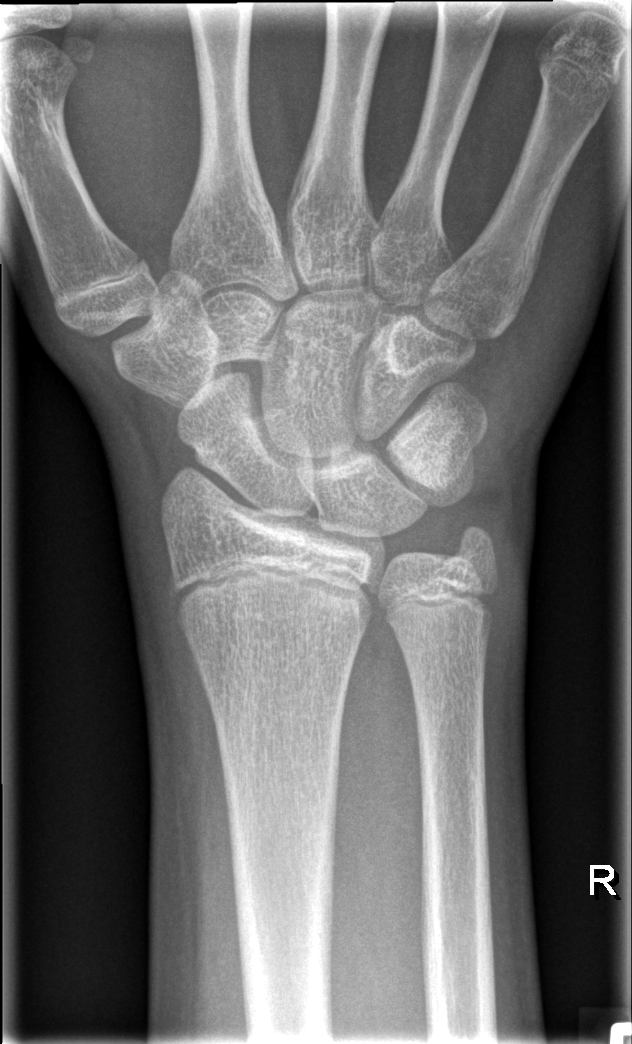 Frontal projection | R wrist X-ray | male, 13.9 yo | Siemens:
Fx: none labeled